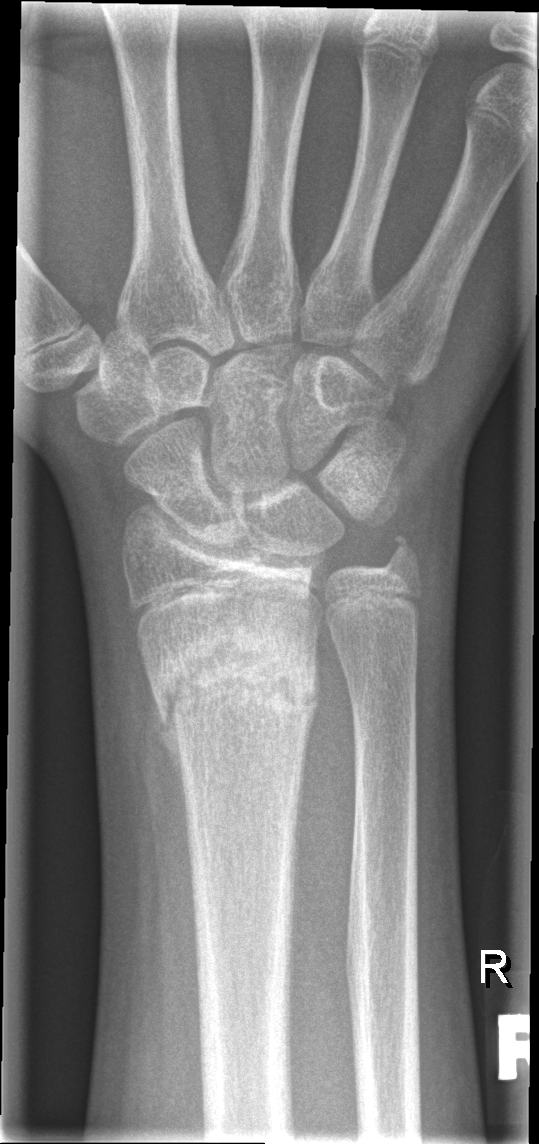

Right wrist plain radiograph of the wrist | PA/AP projection | 13-year-old female.
• Pixel coordinates, top-left origin, xyxy.
• One periosteal new bone at (left=148, top=683, right=185, bottom=800).
• AO/OTA classification: 23r-M/3.1; 23u-E/7.
• Fx: (left=148, top=623, right=321, bottom=739); (left=374, top=528, right=427, bottom=585).